Lateral view, Rt wrist X-ray 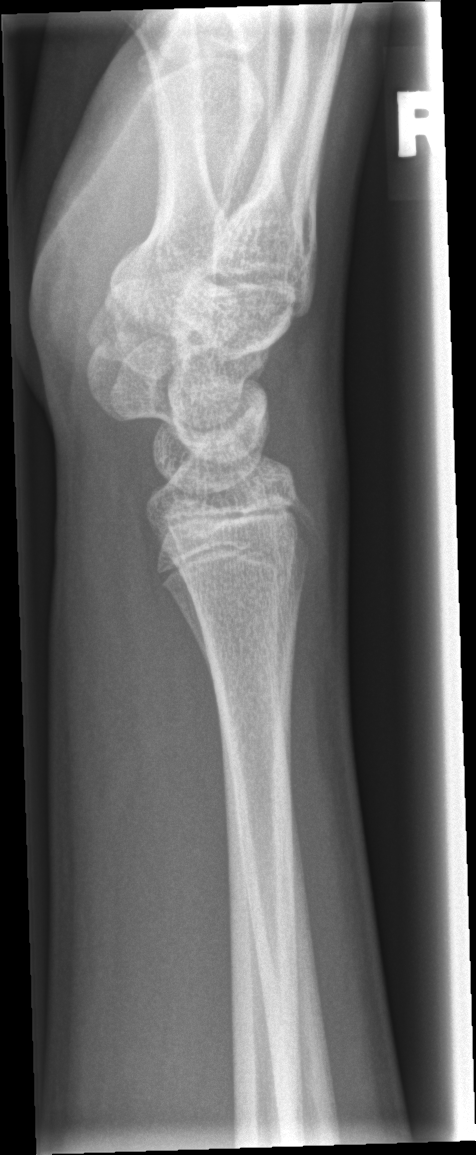 Fx = none labeled